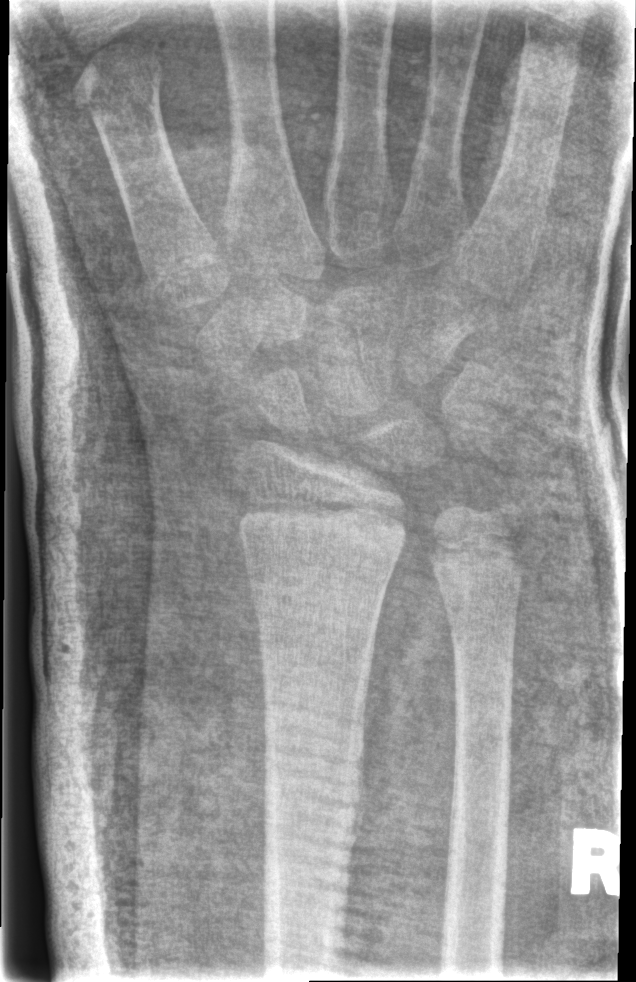
Rt wrist XR · AP · cast in situ · 636 by 982 pixels:
FINDINGS — Fracture present but not clearly seen in this view.